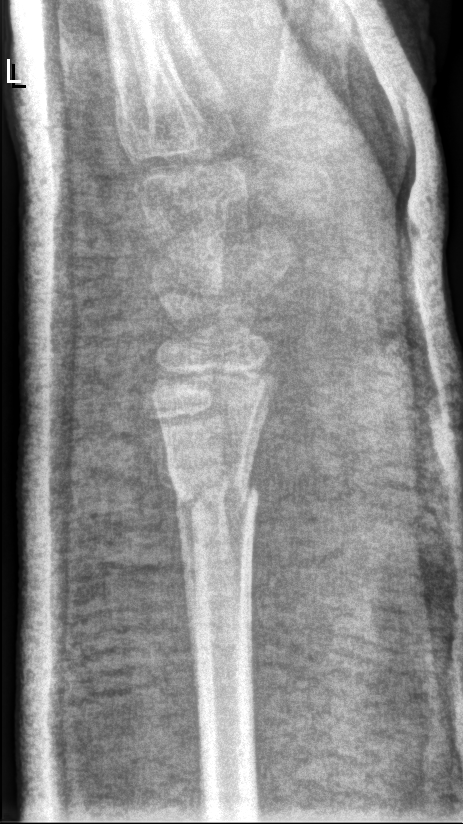
L wrist X-ray; lat; Siemens; 463 x 824 px
Bone fracture: [x1=166, y1=455, x2=265, y2=533].